Lt wrist plain film · lat view · 11.7-year-old boy · follow-up · cast present · image width 98.2 mm —
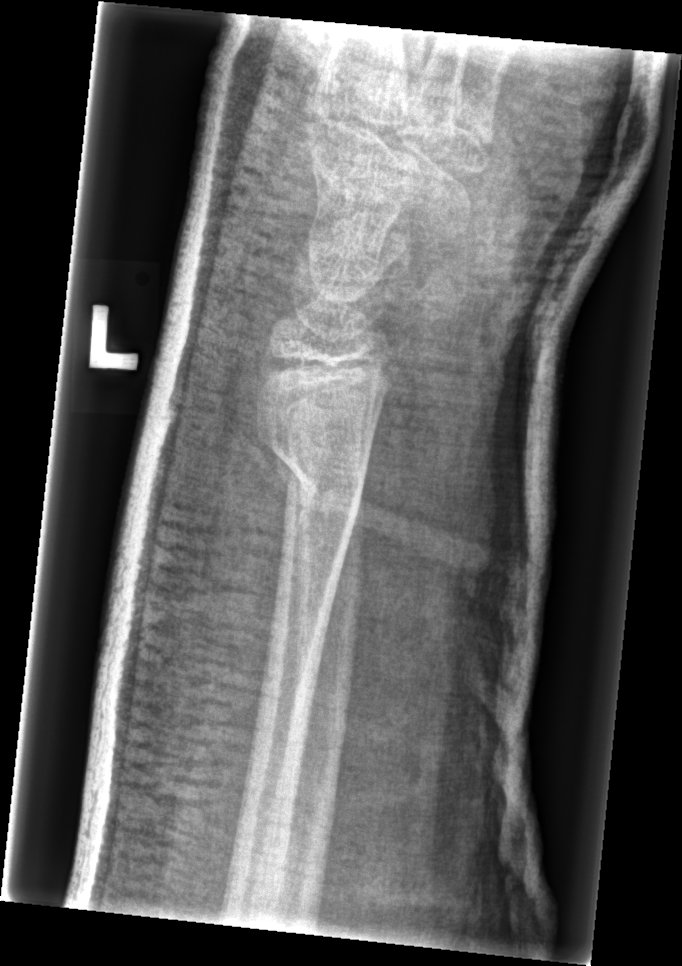
Bone fracture = (257, 428, 366, 507)
AO/OTA = 23-M/2.1